Lateral view · R wrist plain film · initial study. 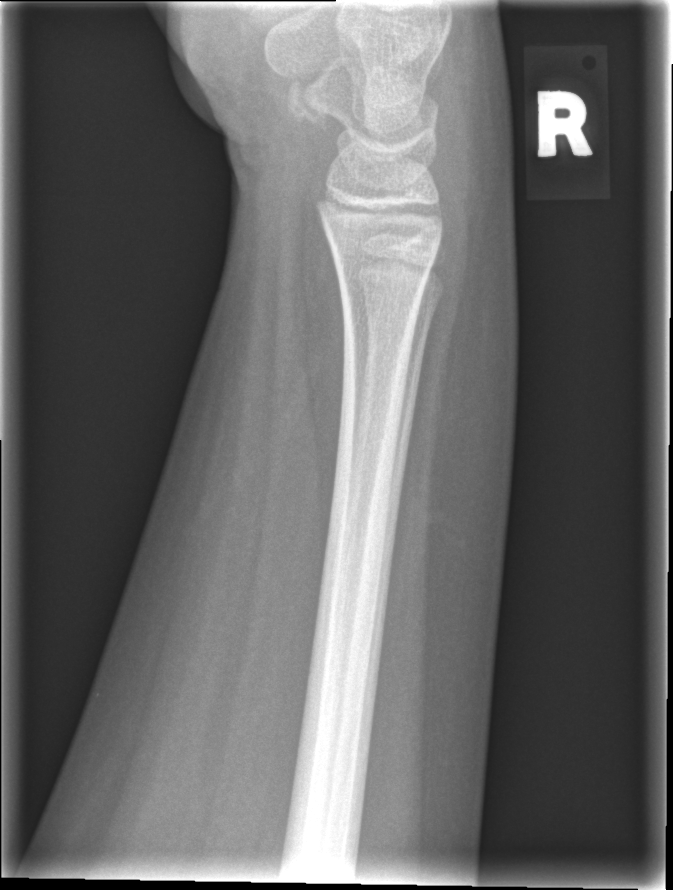 Fracture: none labeled.